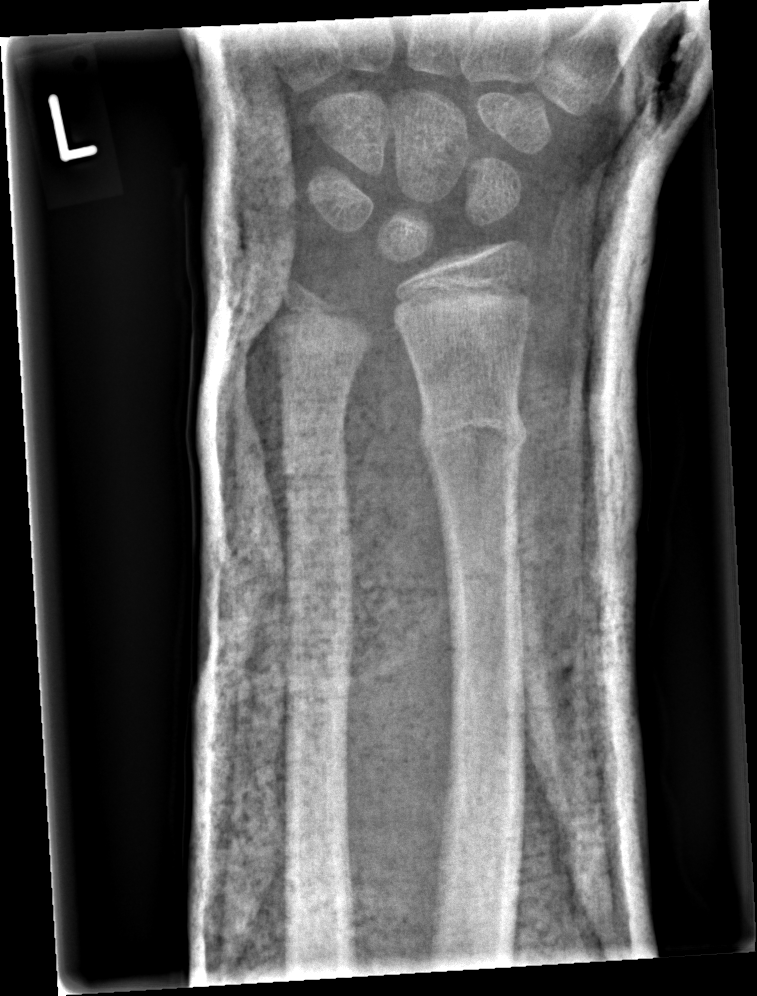

Lt wrist plain film | PA view | 8.6-year-old girl | follow-up
Bounding boxes in image-pixel xyxy.
One bone fracture at (415, 393, 530, 467).